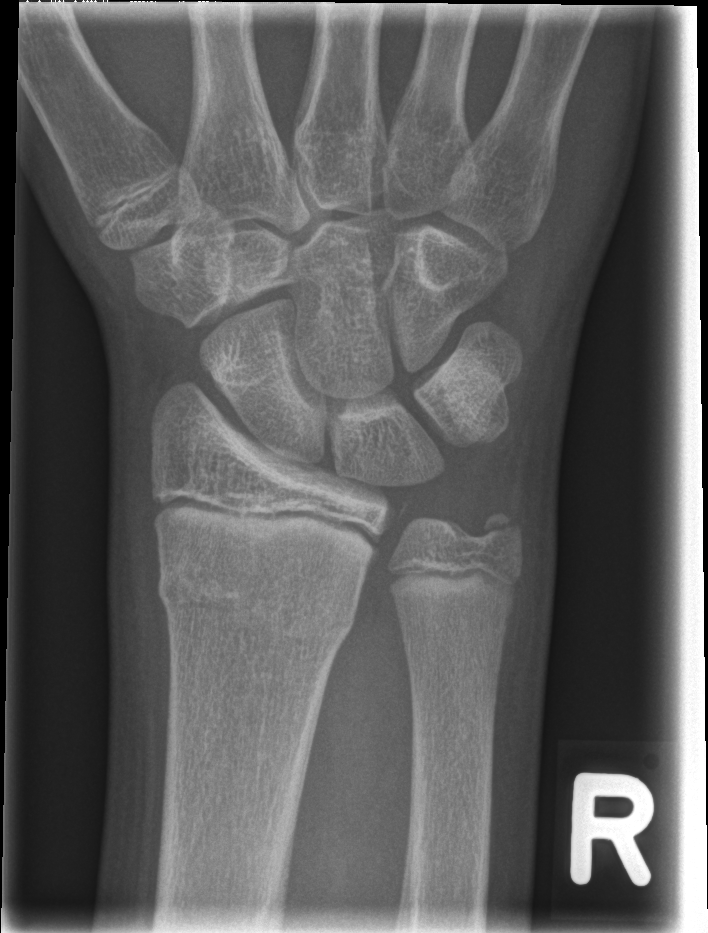 PA projection; R wrist radiograph; 13.9y M:
(boxes as x1,y1,x2,y2 (top-left / bottom-right, pixel units))
Fx = 152 555 361 658; 463 497 529 567